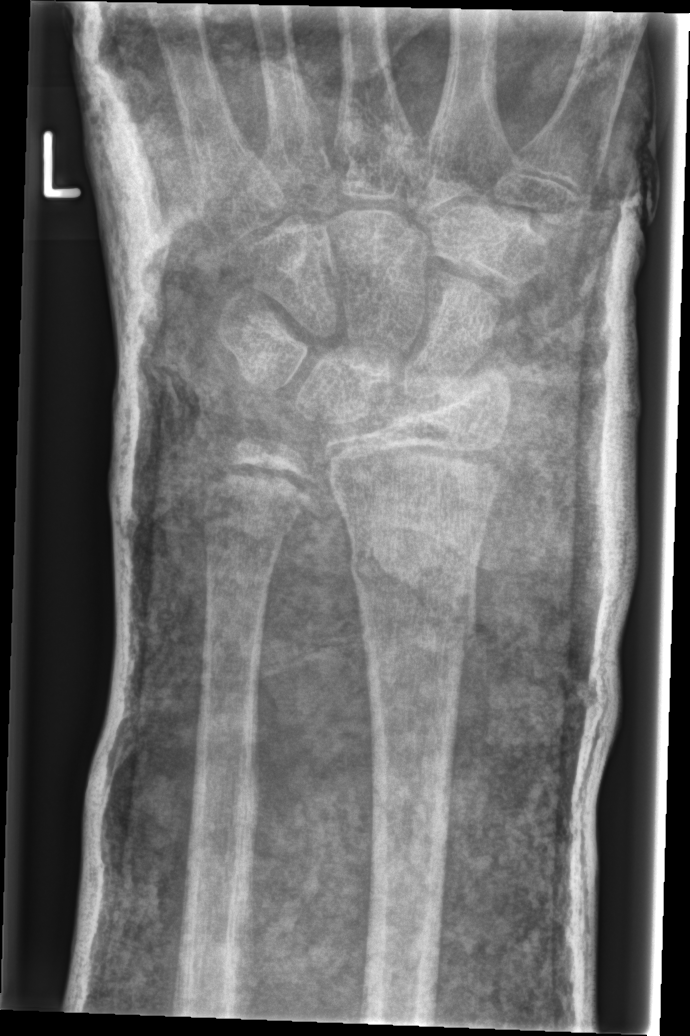
Left pediatric wrist radiograph, AP, age 10.3 y, female, cast present —
* Coordinates are [x1, y1, x2, y2] in image pixels.
* Fx — 345,533,483,665; 196,486,298,550.